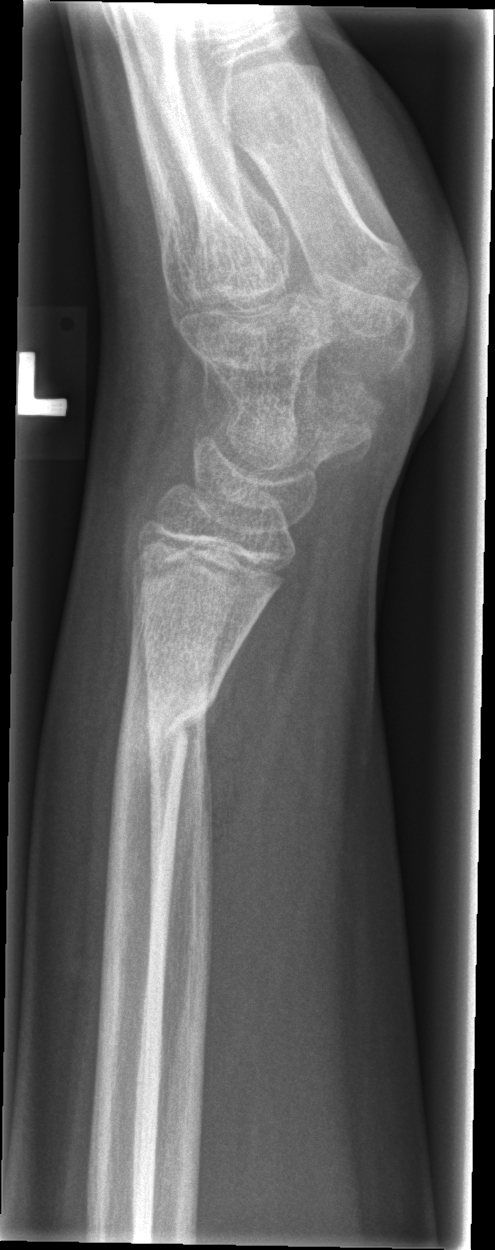 Left wrist XR; lateral projection; 12.5y M; subsequent exam:
One fracture at 121,681,214,752. Periosteal new bone: 159,625,256,980. AO/OTA classification: 23-M/2.1. Decreased bone density (osteopenia).